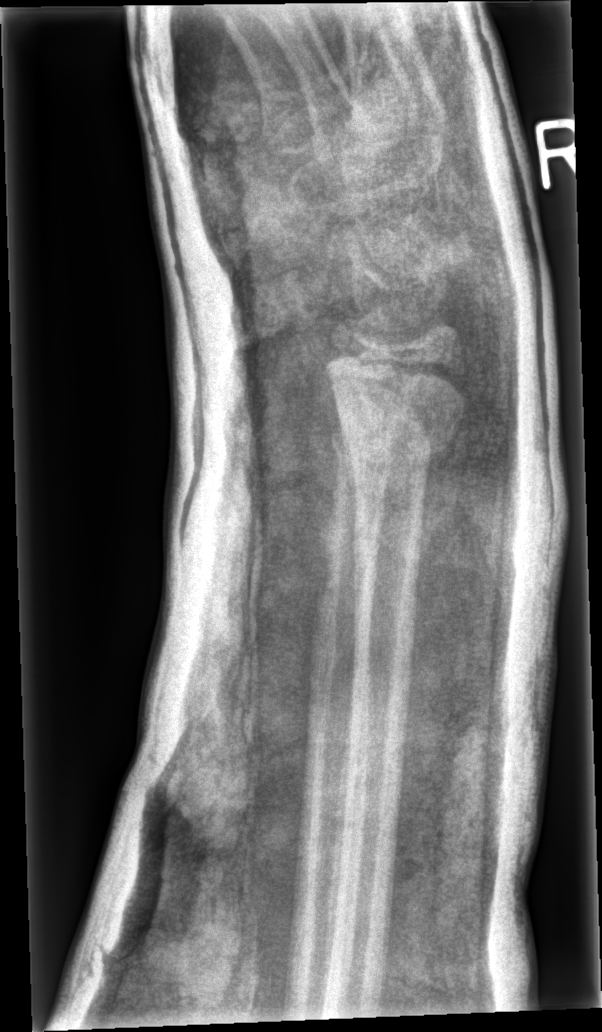

Lateral projection, right wrist X-ray, imaged through cast —
• AO/OTA classification: 23r-E/2.1; 23u-M/2.1; 23u-E/7.
• Bone fracture: [323, 350, 474, 481].